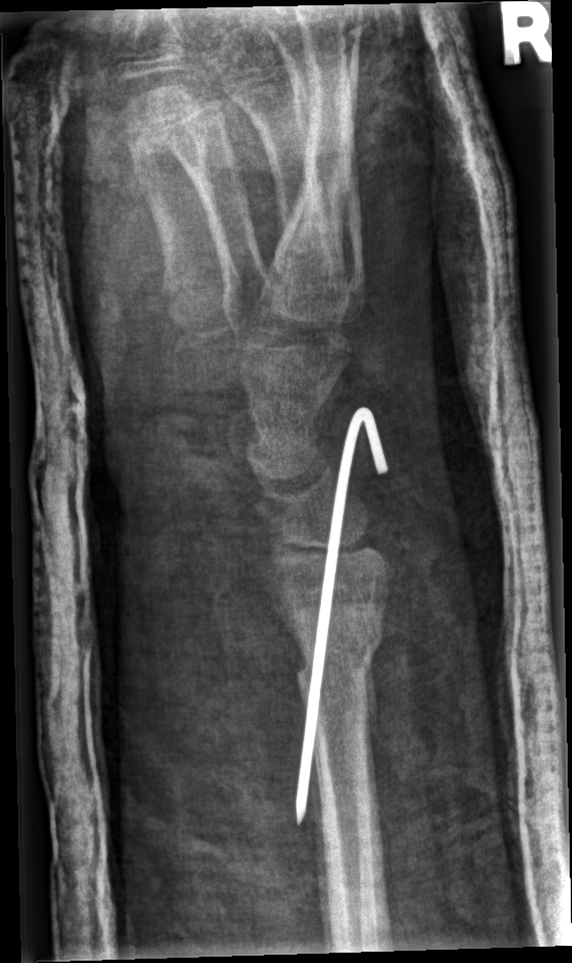

Rt wrist XR; lat view; follow-up
Fracture — 293 616 387 702.
One hardware at 296 407 388 826.
Fracture classified AO/OTA 23-M/3.1.